L wrist XR · posteroanterior projection.

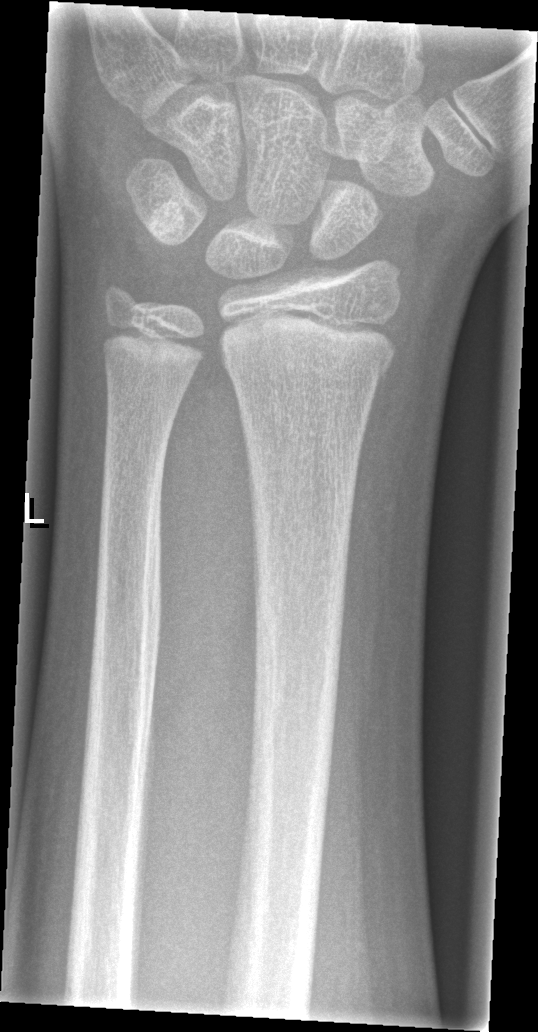 Q: Any fracture seen?
A: Fracture: (217, 337, 398, 394)
Q: AO code?
A: AO/OTA classification: 23r-E/2.1